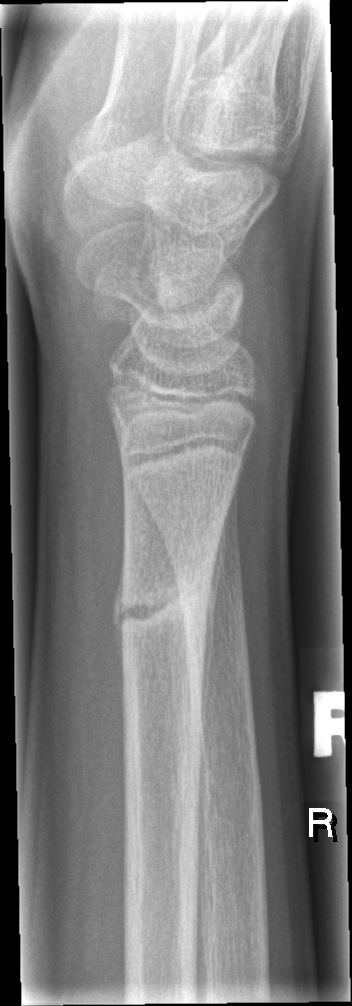

Right wrist radiograph, lateral projection, age 13.7 y, male, Siemens, 352 by 1006 pixels
  fracture: 1 @ (left=111, top=566, right=216, bottom=645)
  osteopenia: present
  ao: 23r-M/3.1
  periostealreaction: (left=197, top=578, right=216, bottom=753)